Left wrist plain film | frontal view | male, 15.5 yo
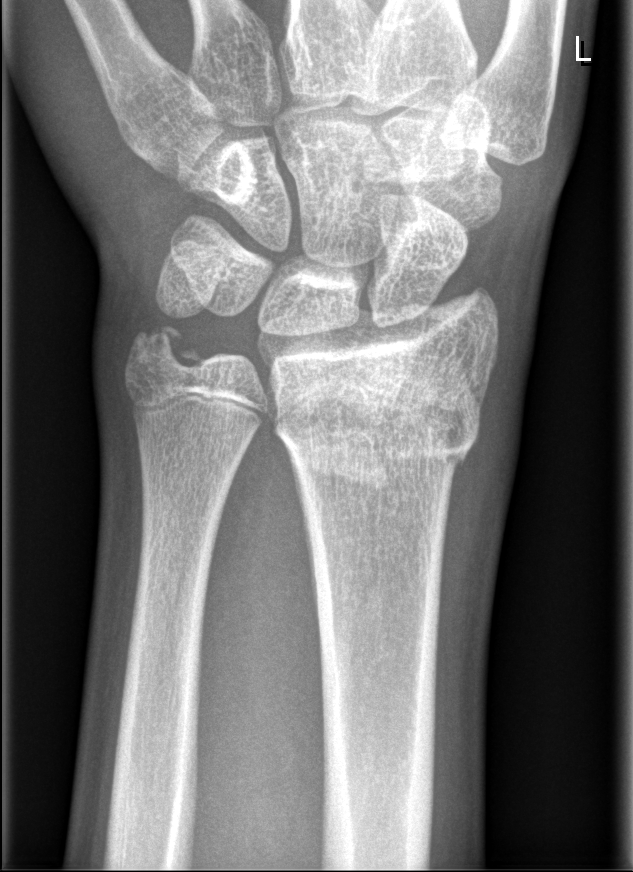

Bounding boxes in image-pixel xyxy.
AO/OTA classification: 23r-M/3.1; 23u-E/7.
Fractures — [271, 365, 493, 490]; [121, 313, 211, 385].